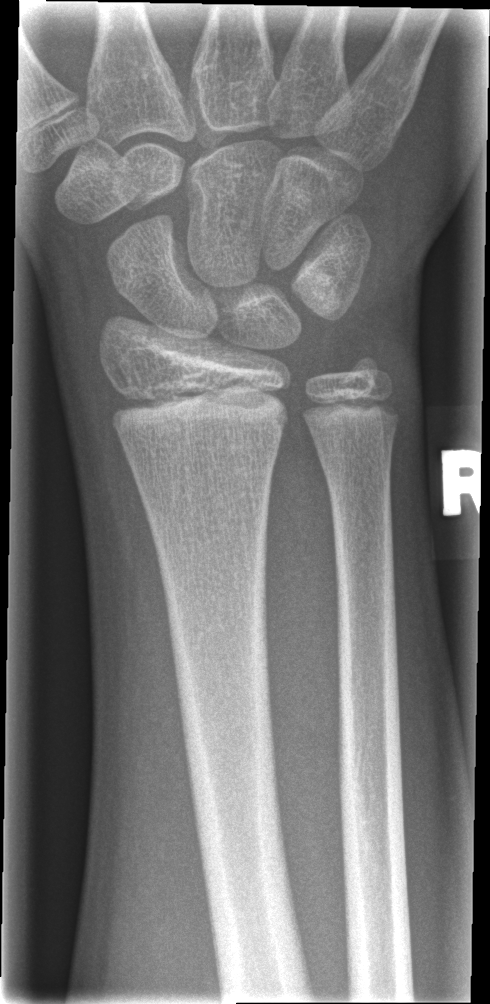

Right wrist radiograph, PA/AP
FINDINGS — No fracture bounding box.